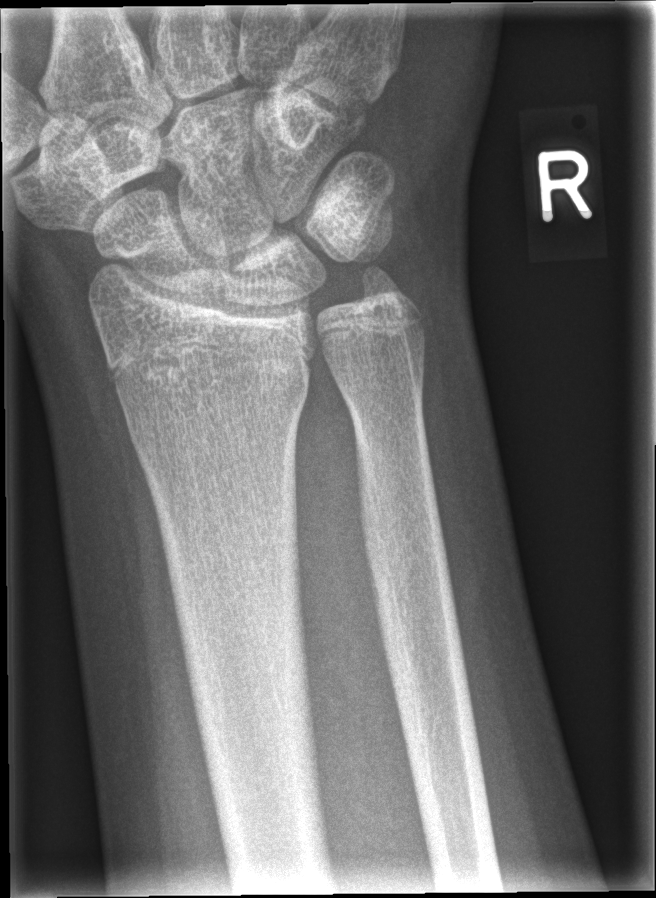
R wrist plain film; AP view; 13.3y F; 94.5 mm image width.
Fracture: none labeled.